PA view | R wrist XR | boy, 4.3 yo | cast present | 1006x1006 —

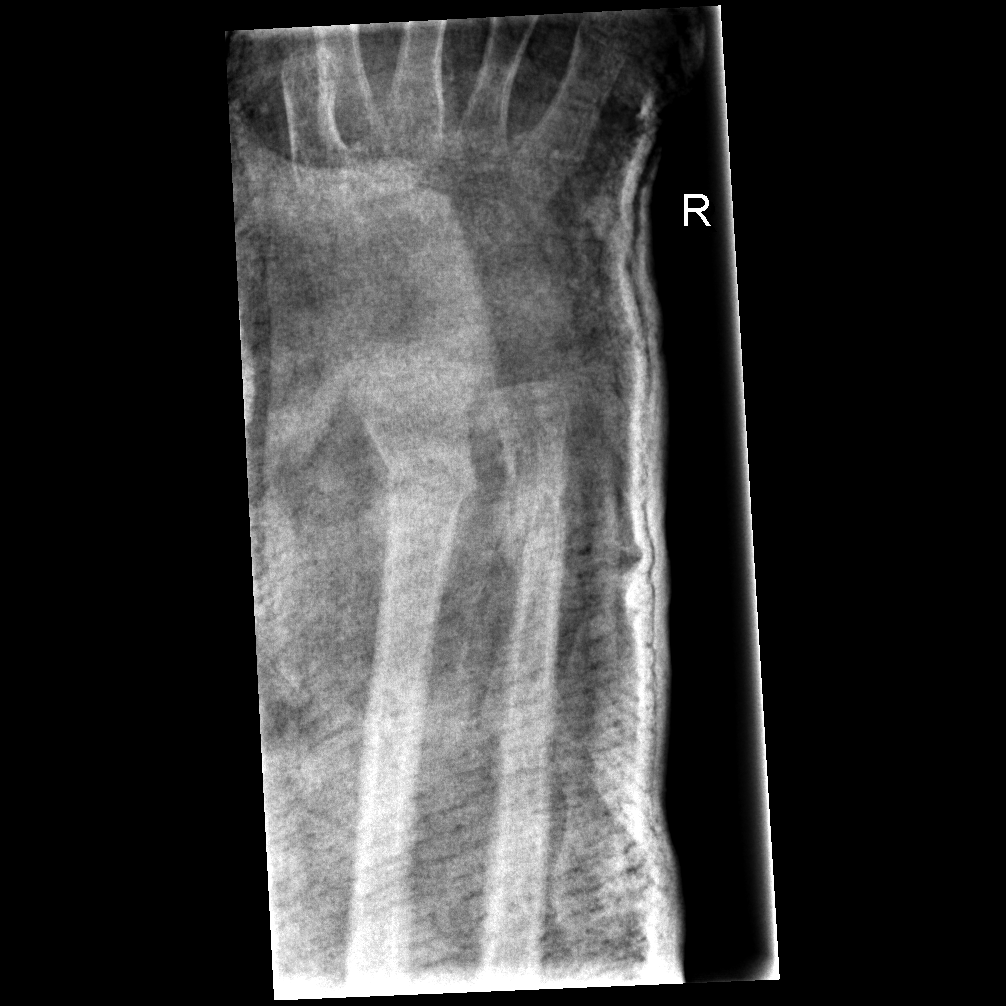 * Coordinates are [x1, y1, x2, y2] in image pixels.
* AO/OTA classification: 23-M/3.1.
* Fracture identified at <361,448>-<485,505>, <498,465>-<574,550>.